Lat projection, right wrist plain film: 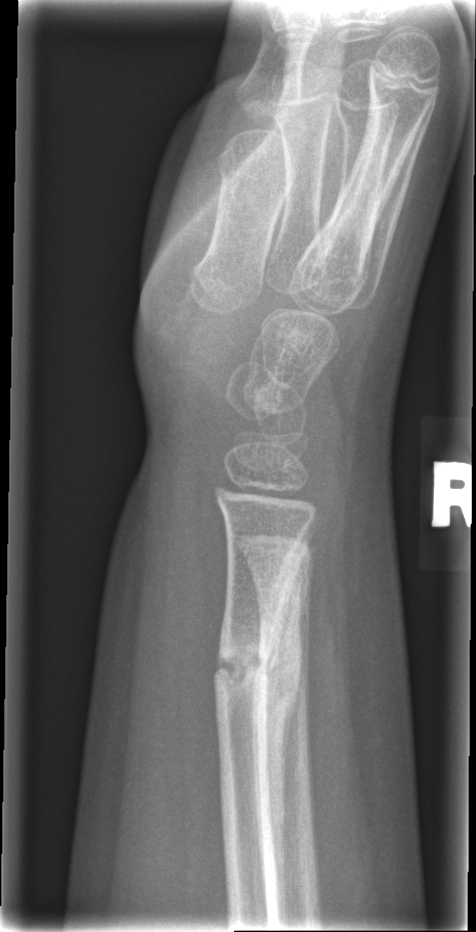
Q: Is there osteopenia?
A: Reduced bone mineral density
Q: Locate any periosteal reaction.
A: Periosteal new bone — [264, 547, 302, 925]
Q: Any fracture seen?
A: One Fx at [211, 612, 308, 728]
Q: What is the AO/OTA classification?
A: AO/OTA classification: 23r-M/3.1